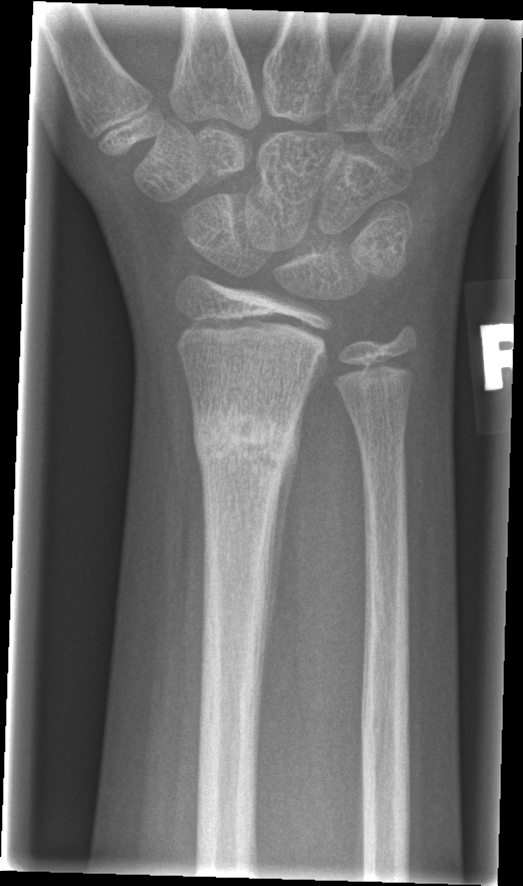

Right pediatric wrist radiograph; frontal projection:
• Pixel coordinates, top-left origin, xyxy.
• One periosteal new bone at <260,394>-<306,687>.
• One fracture at <190,402>-<299,475>.